PA/AP projection; left wrist pediatric wrist radiograph; index exam; equivocal findings
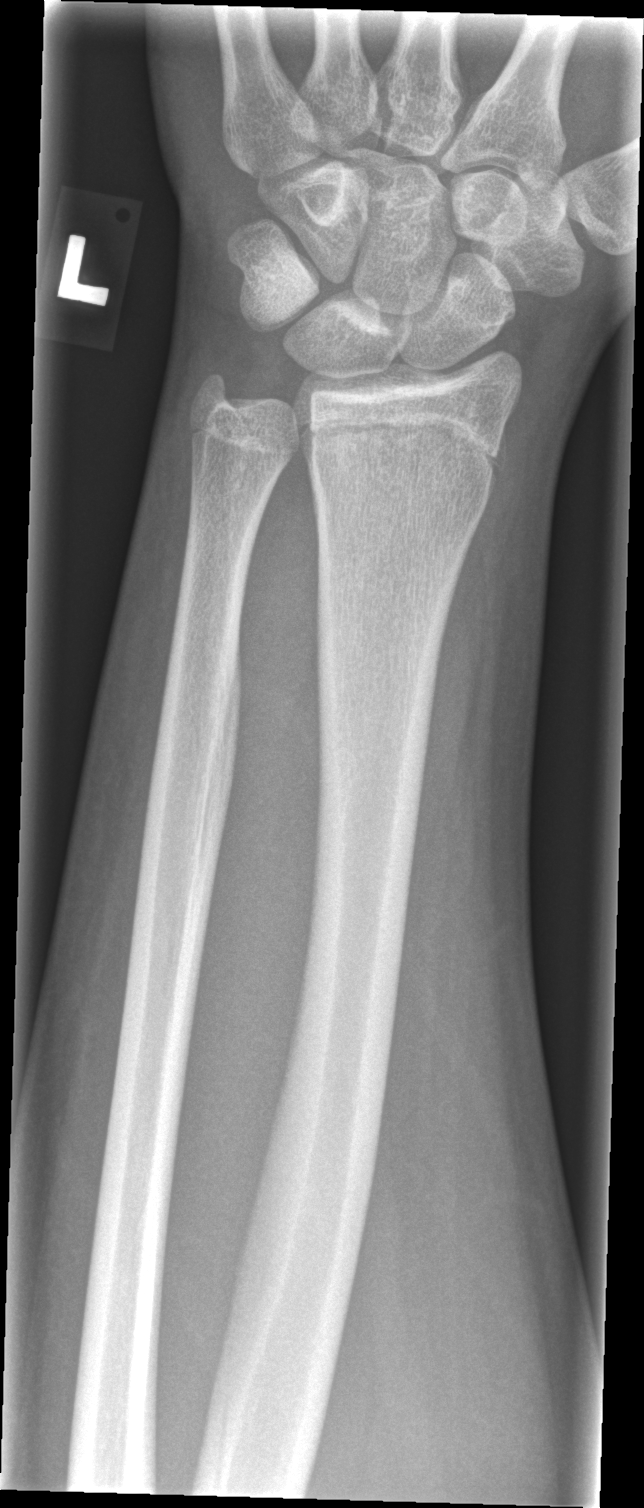 * Fx present but not clearly seen in this view.